L wrist XR; frontal view; follow-up; acquired on Siemens; image 94.8 mm wide

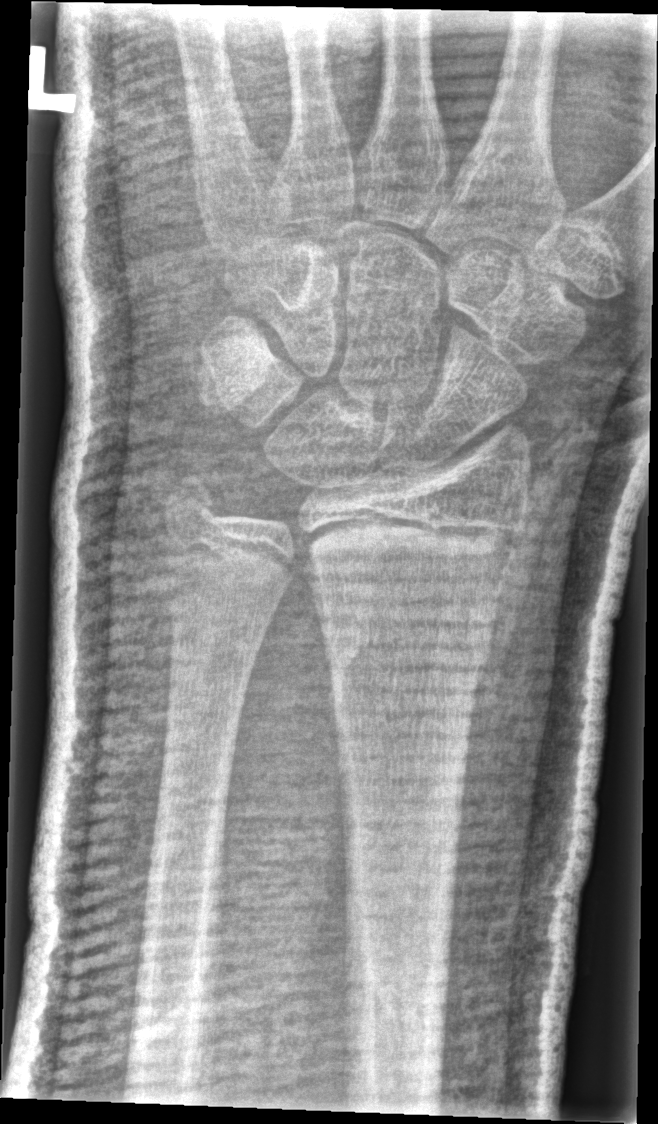 FINDINGS: AO code 23r-M/2.1; 23u-E/7. Bone fracture: [310, 587, 501, 688] [158, 455, 229, 538].